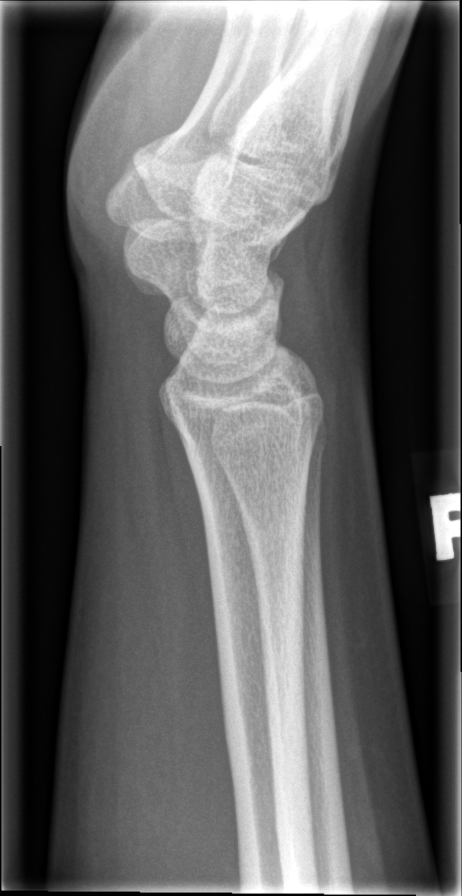 Lat projection, right wrist pediatric wrist radiograph, index exam, findings marked uncertain by the reading radiologist
{"fracture": "none labeled"}